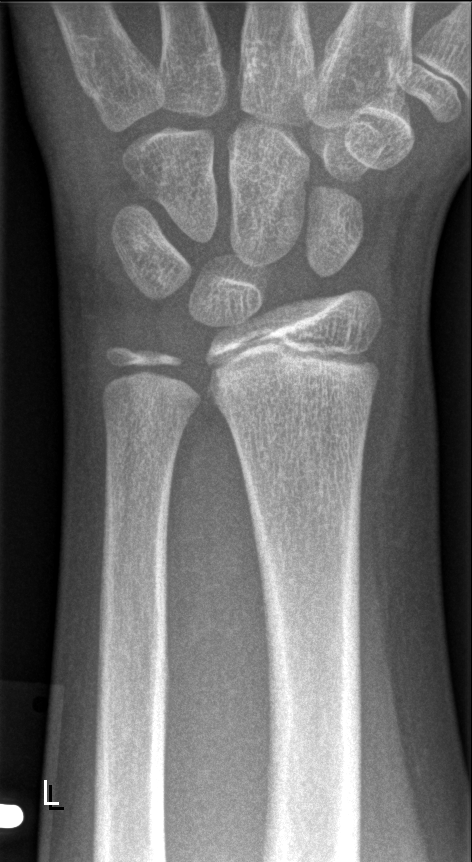

Left wrist X-ray · PA/AP projection:
Q: Any fracture seen?
A: Fracture: none labeled